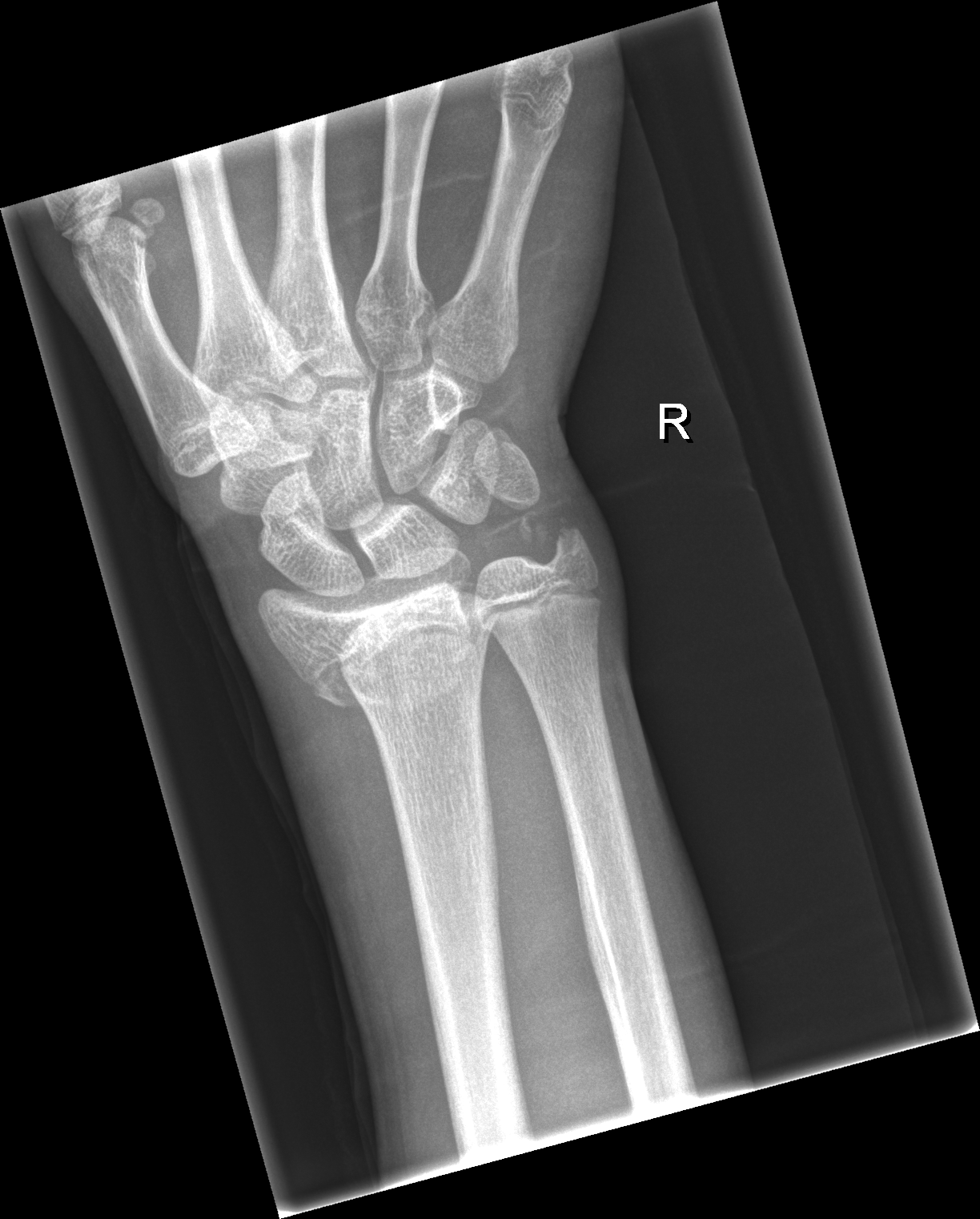

PA, Rt plain radiograph of the wrist.
FINDINGS — Fx: [x1=292, y1=580, x2=502, y2=713]; [x1=516, y1=511, x2=593, y2=562].